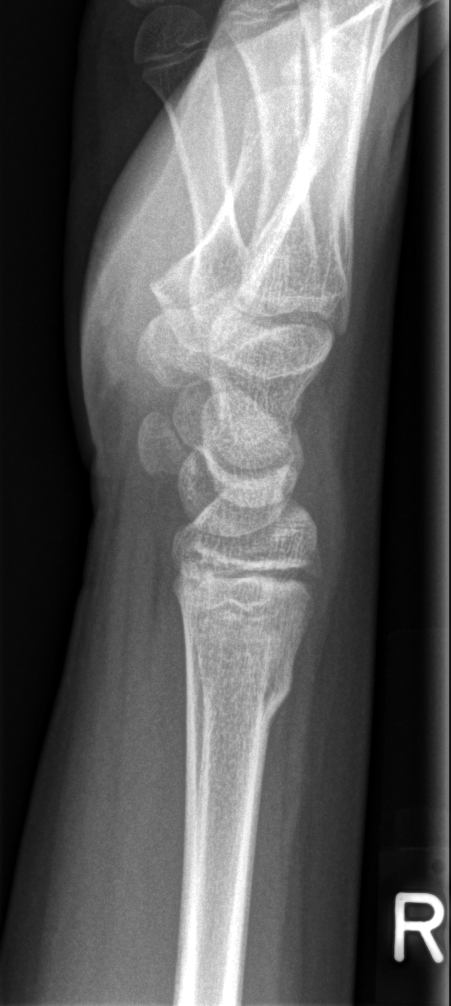

Rt pediatric wrist radiograph; lateral view; age 11.9 y, boy.
  fracture: 1 @ bbox(183, 661, 296, 720)
  ao: 23r-M/2.1